Rt wrist radiograph, PA/AP, pediatric patient (female, age 13.6) —

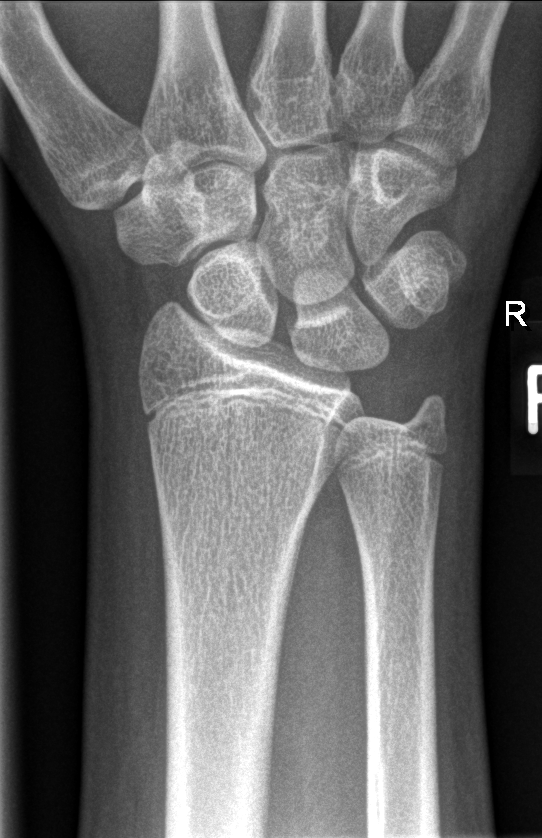
- Fx: none.